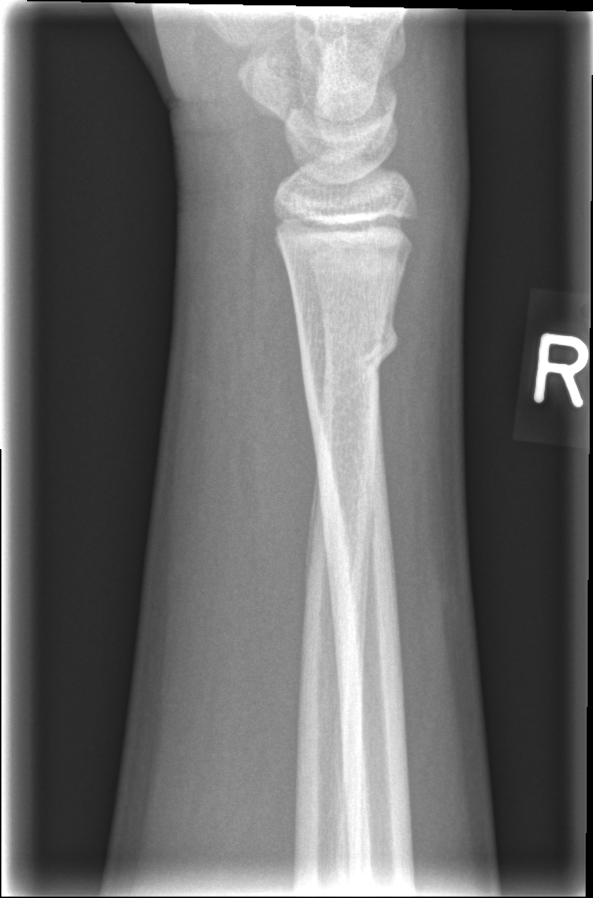 Right plain radiograph of the wrist · lateral projection · image size 593x898:
Coordinates are [x1, y1, x2, y2] in image pixels.
Fracture classified AO/OTA 23r-M/3.1.
Fracture: (left=290, top=297, right=403, bottom=393).